Right wrist radiograph | PA view | pediatric patient (female, age 10.6) | follow-up | cast present:
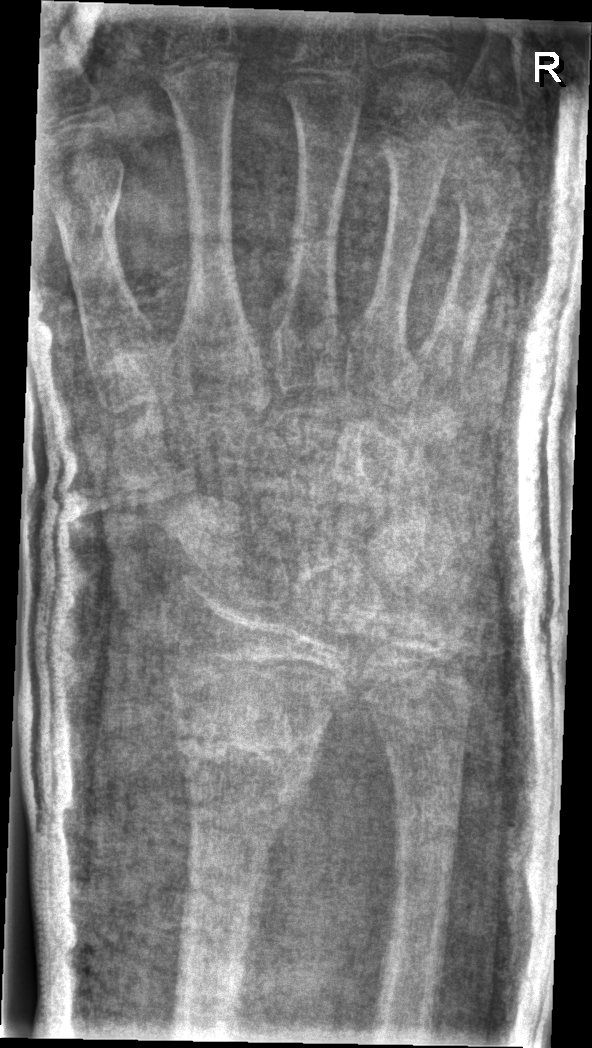 (boxes as x1,y1,x2,y2 (top-left / bottom-right, pixel units))
Q: Locate any fractures.
A: Fracture: [165, 691, 332, 815] [382, 785, 467, 880]